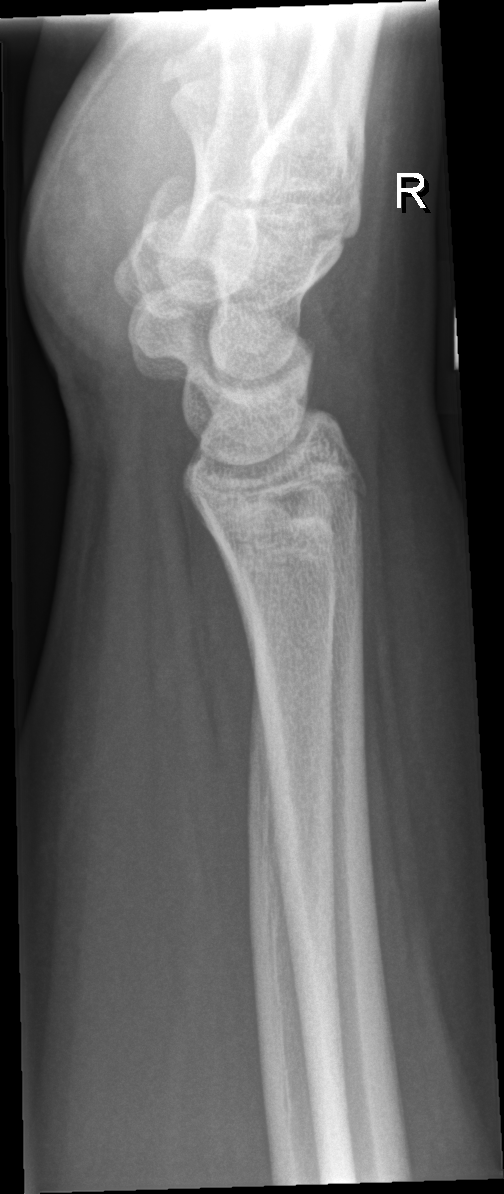 Lat projection · R wrist plain film.
No fracture annotation.